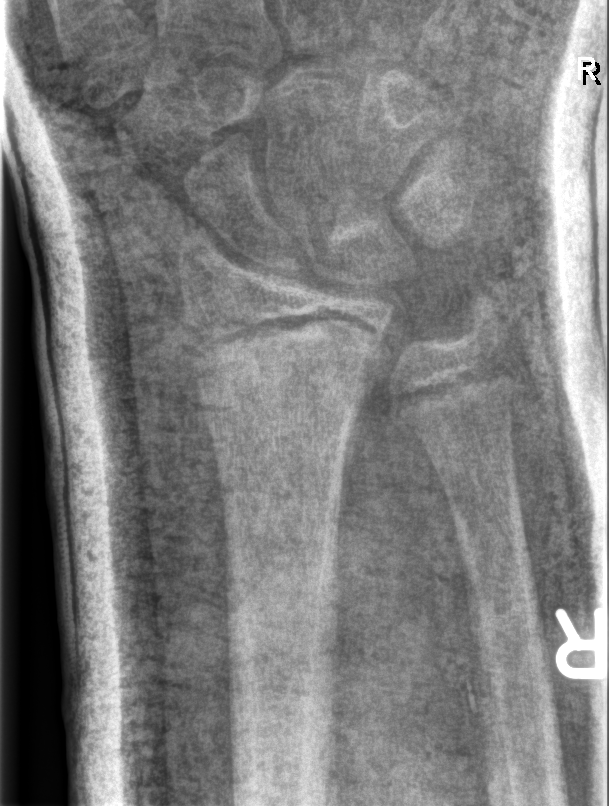 Right wrist X-ray · PA projection · boy, 13.5 yo · follow-up · in cast —
Fracture present, though not clearly seen in this view.